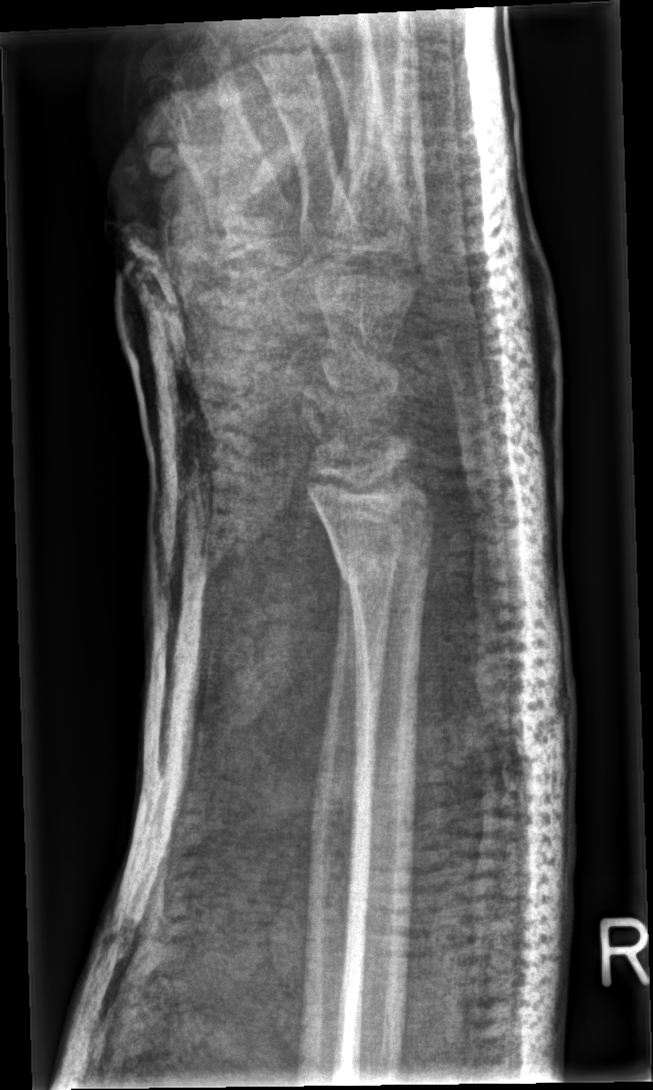 Rt plain radiograph of the wrist | lateral | cast in situ | 94.0 mm image width.
(boxes as x1,y1,x2,y2 (top-left / bottom-right, pixel units))
AO classification: 23r-M/3.1; 23u-E/7
Fx: 1 @ 331 531 435 599